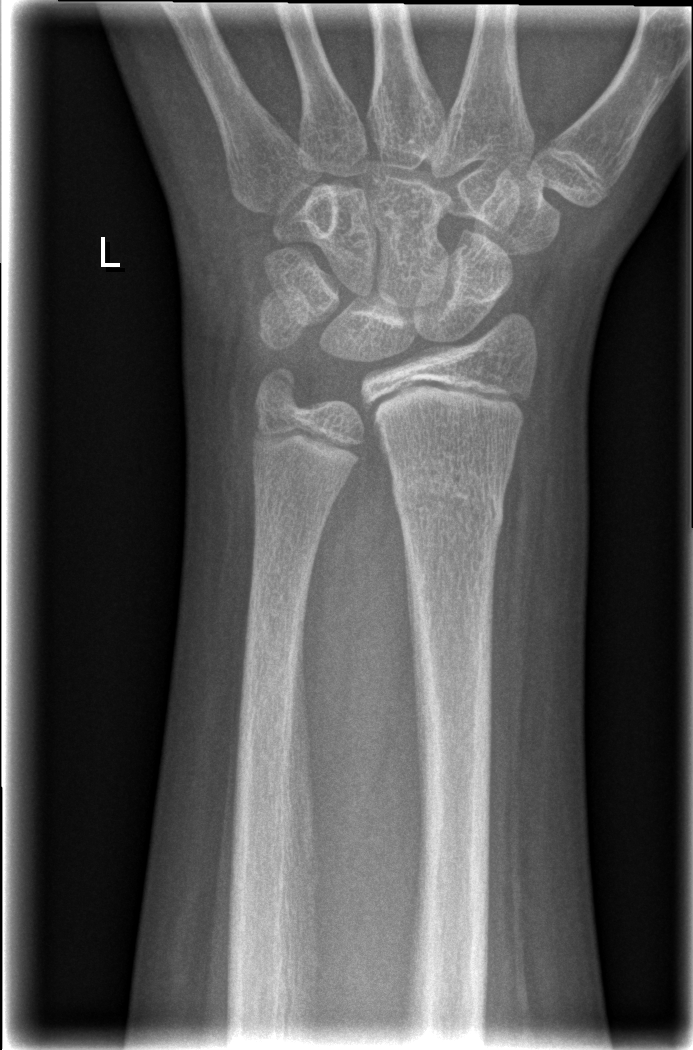 Frontal, Lt wrist radiograph, 10.7-year-old girl.
Bone fracture identified at (388, 461, 510, 545) (245, 362, 314, 427).